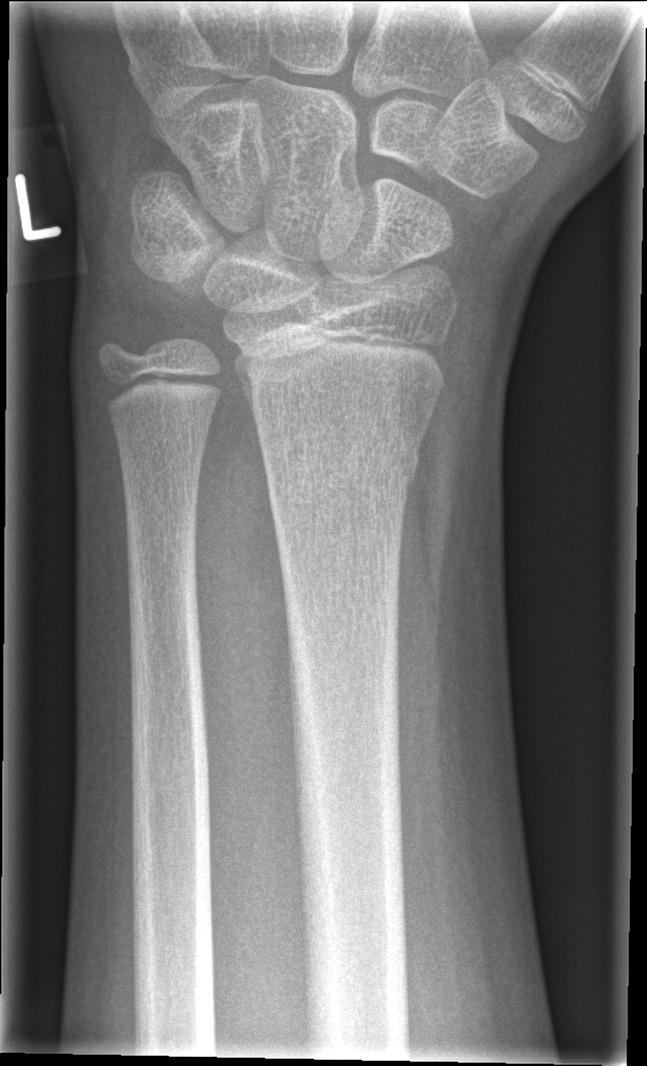

L plain radiograph of the wrist · PA · boy, 10.8 yo · Siemens
(pixel coordinates, top-left origin, xyxy)
Bone fracture = 1 @ (left=257, top=429, right=424, bottom=505)